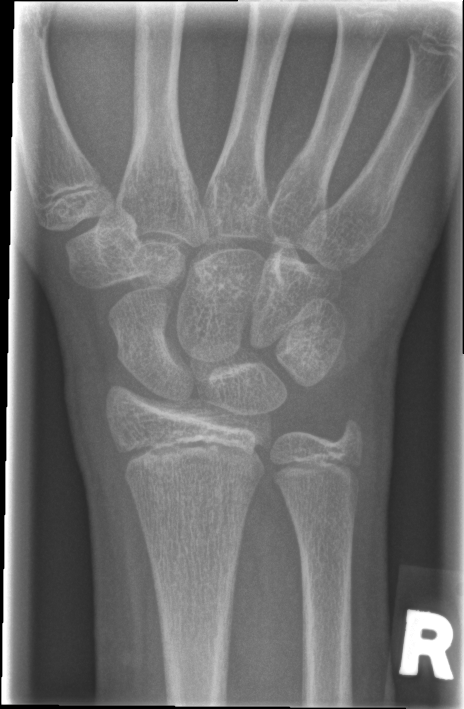

Right wrist plain radiograph of the wrist | posteroanterior | acquired on Siemens.
Findings: No Fx annotated.